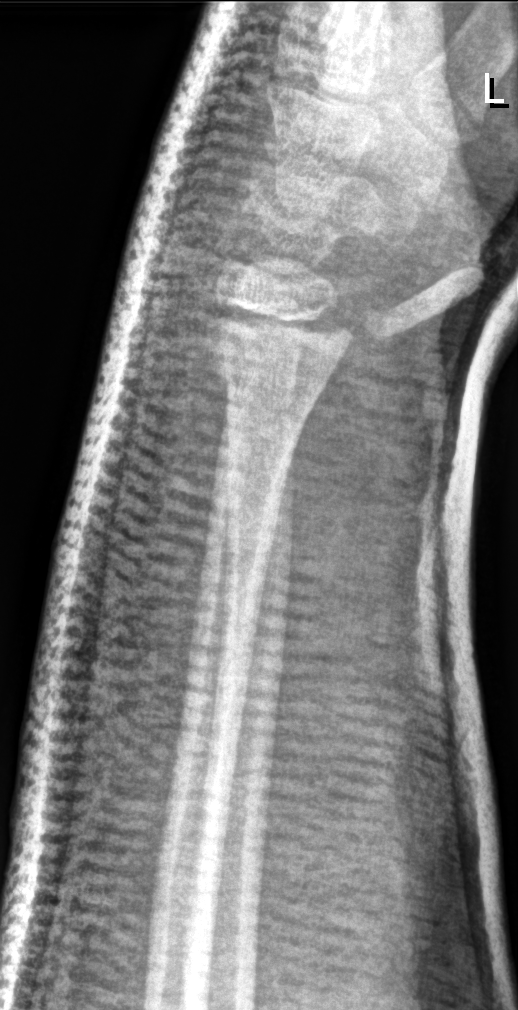 Lateral projection; L plain radiograph of the wrist; follow-up study; 518 by 1010 pixels
ao: 23r-E/2.1; 23u-E/7
fracture: 1 @ (left=198, top=286, right=355, bottom=391)